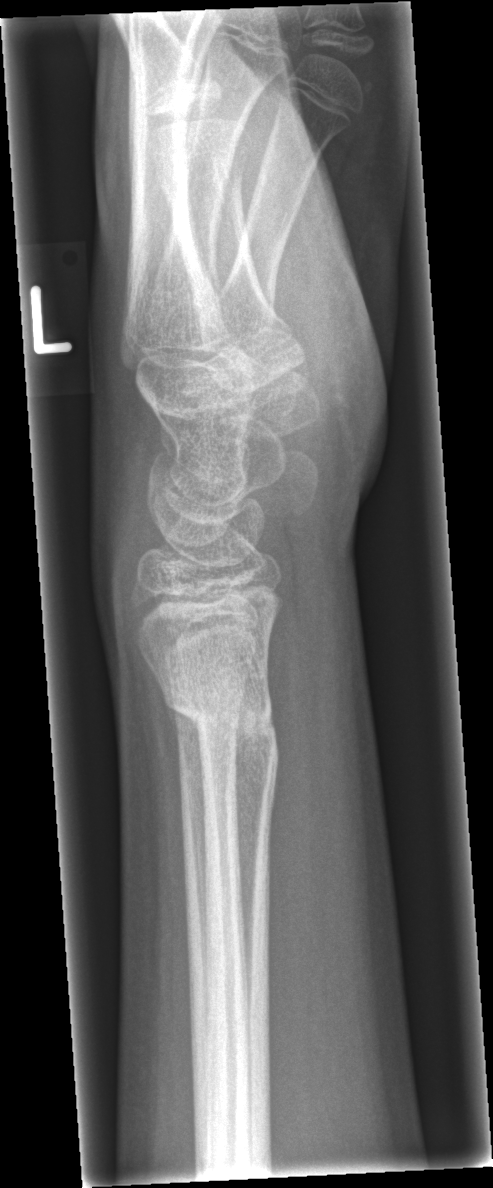
Lat view · left wrist radiograph · subsequent exam.
Fx: [157, 657, 284, 813]
AO classification: 23r-M/3.1; 23u-E/7